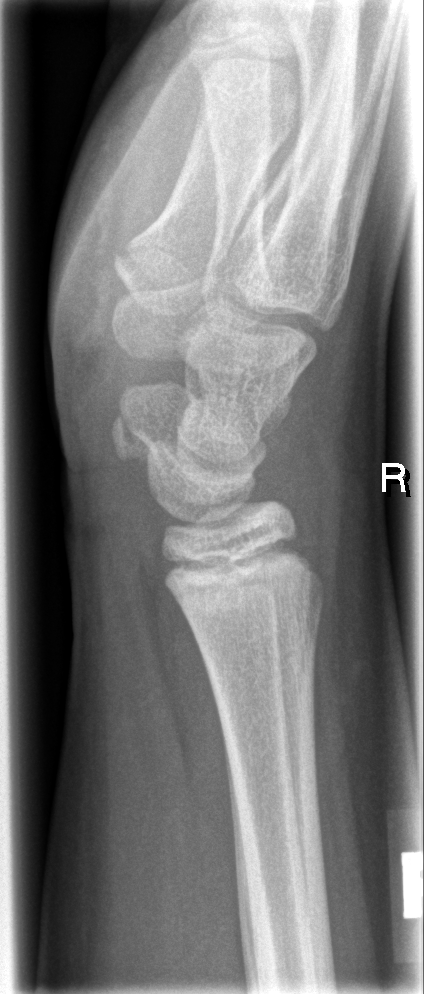

Right plain radiograph of the wrist · lat view
bone fracture: none labeled